Right wrist radiograph, lateral projection, 13.3-year-old girl, detector: Siemens:
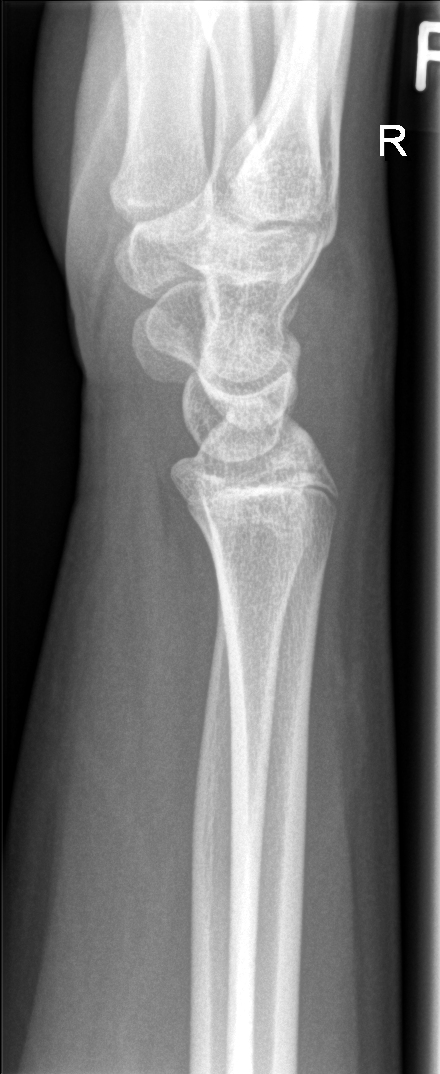

No fracture bounding box.